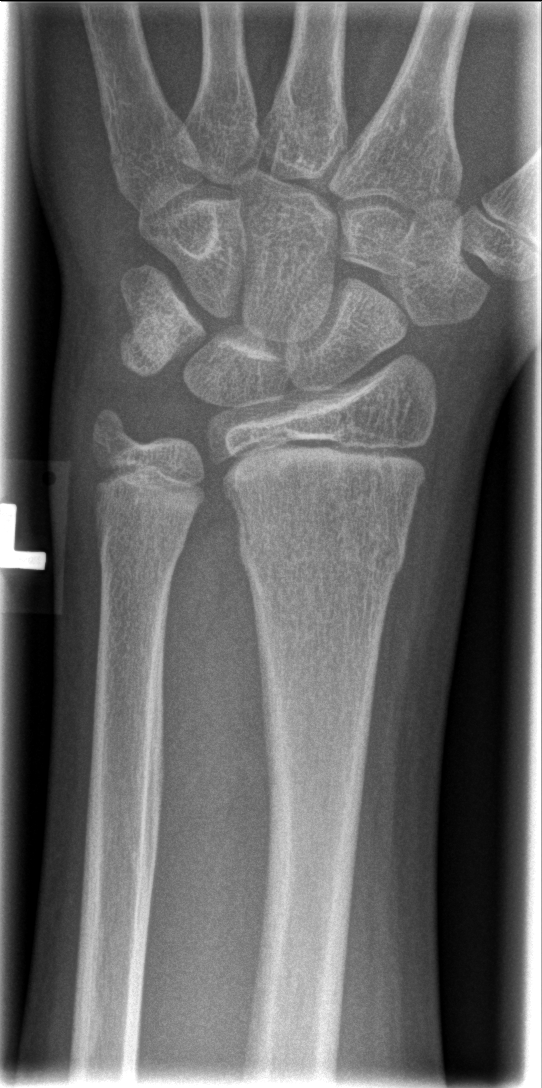
Left wrist pediatric wrist radiograph; frontal view; 12.3-year-old boy:
(coordinates are [x1, y1, x2, y2] in image pixels)
AO/OTA: 23-M/2.1; 23u-E/7
bone fracture: bbox(234, 512, 409, 581) bbox(91, 513, 191, 575) bbox(84, 400, 140, 457)